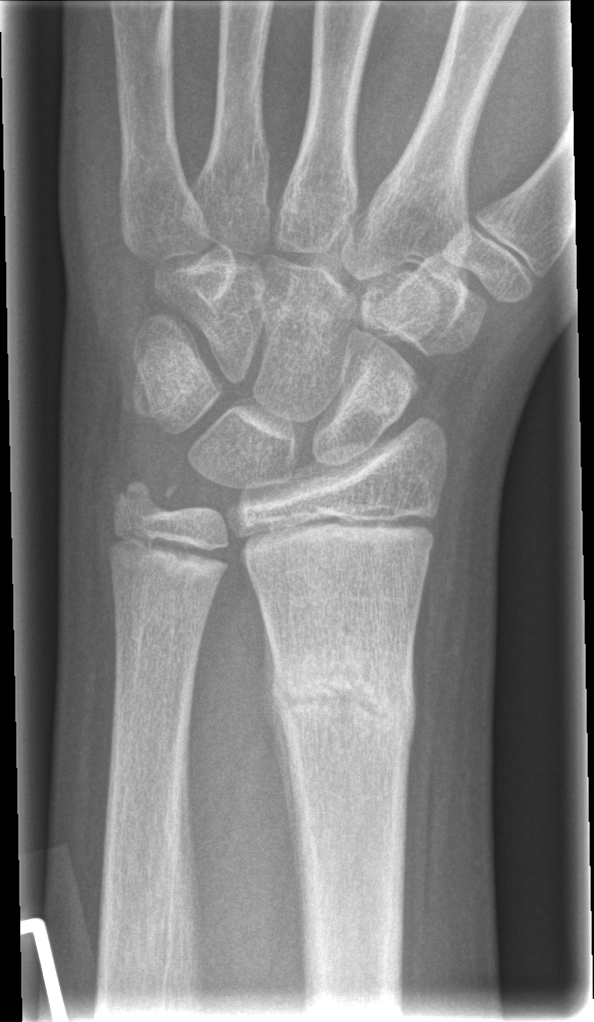

PA/AP projection · left wrist XR · 12.7-year-old male · follow-up study.
Findings: Fx — bbox(270, 643, 419, 752), bbox(111, 470, 184, 527). Osteopenic. Fracture classified AO/OTA 23r-M/3.1; 23u-E/7. Two periosteal thickening at bbox(270, 687, 305, 938) bbox(263, 613, 276, 703).